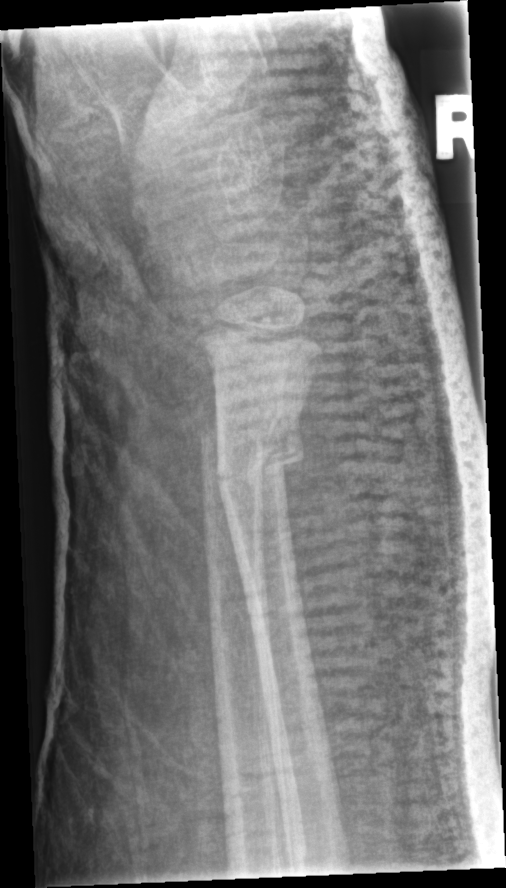

Lateral · right wrist XR · imaged through cast:
Fx = 1 @ [211, 410, 308, 496]